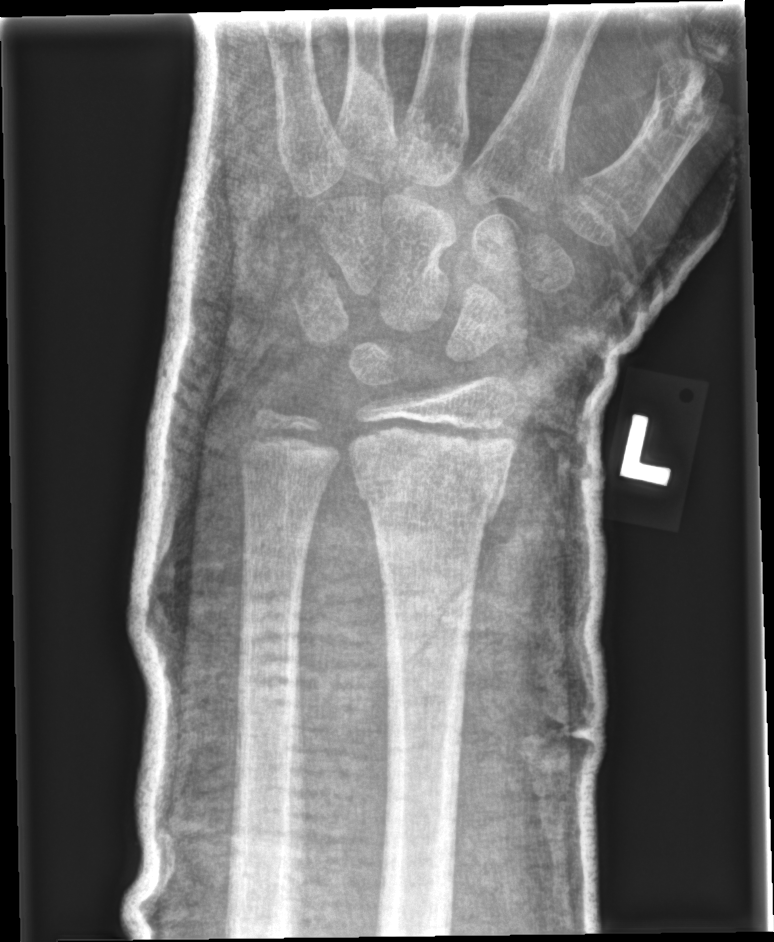

PA projection | Lt wrist radiograph | 774x942 —
Findings: AO code 23r-M/3.1. One Fx at 346 434 512 523.